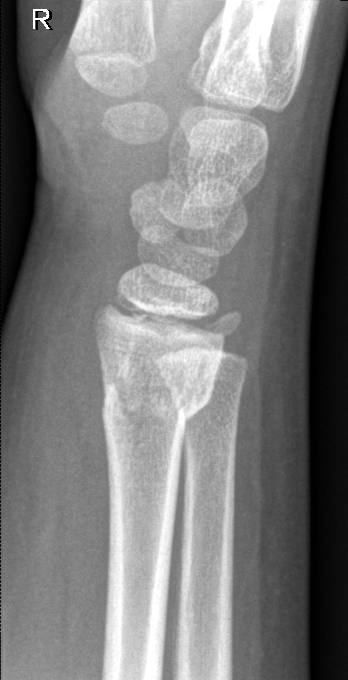 Right wrist X-ray; lat view; image width 50.1 mm —
(boxes as x1,y1,x2,y2 (top-left / bottom-right, pixel units))
Q: Fracture present?
A: Bone fracture — 98 354 218 433
Q: What is the AO/OTA classification?
A: AO/OTA classification: 23r-M/3.1